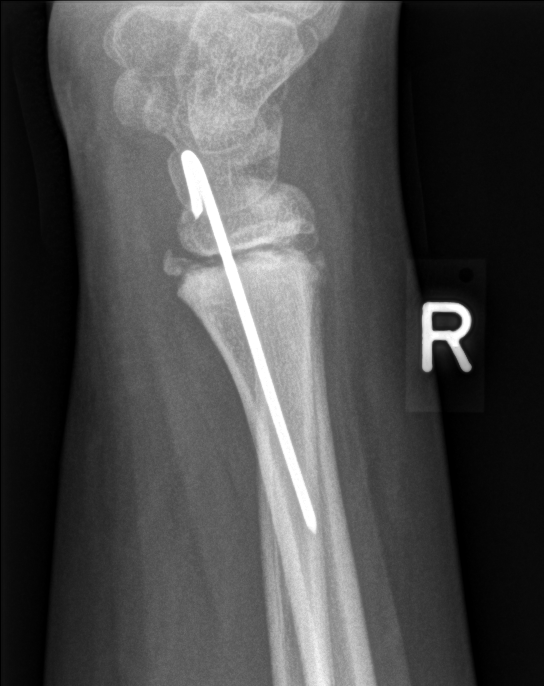
Lat projection, Rt pediatric wrist radiograph:
Metallic implant identified at [x1=182, y1=151, x2=319, y2=532].
Fracture — [x1=160, y1=222, x2=328, y2=315].
AO code 23r-E/2.1; 23u-E/7.